Right wrist plain film | lateral view | age 3.5 y, boy
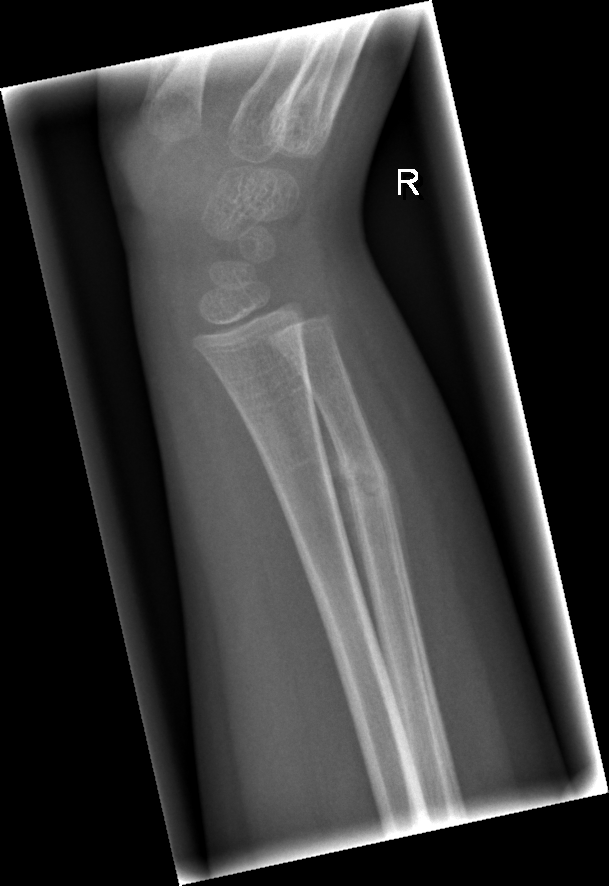 FINDINGS — (coordinates are [x1, y1, x2, y2] in image pixels) AO/OTA classification: 22u-D/2.1. Fracture: (333, 445, 395, 508). Periosteal reaction: (343, 359, 421, 630), (314, 398, 378, 626). Soft tissue abnormality: (339, 339, 461, 674). Osteopenia.